Frontal view | R pediatric wrist radiograph | age 15 y, girl | subsequent exam
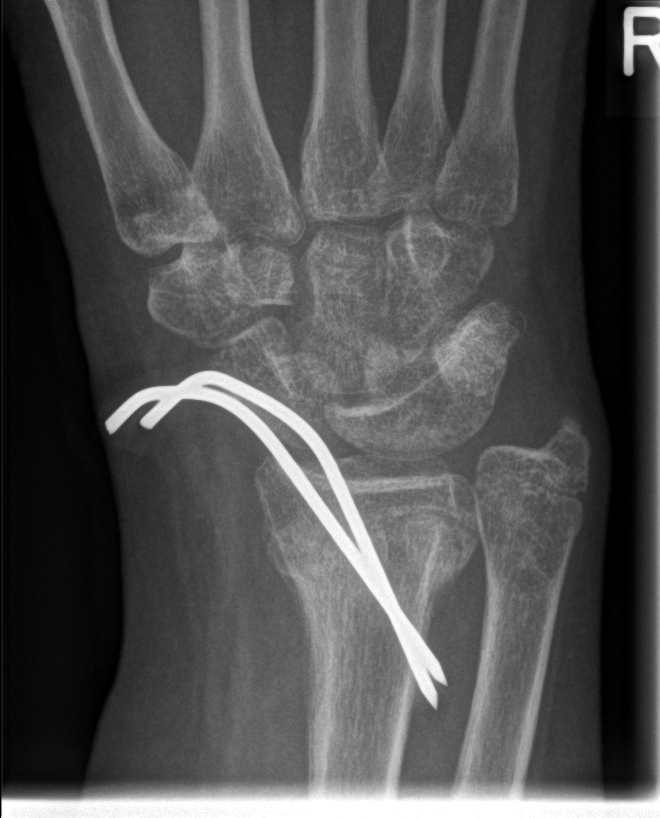 metal = 105 371 452 712
AO classification = 23r-M/3.1; 23u-E/7
osteopenia = present
Fx = 258 504 477 601; 538 401 599 459